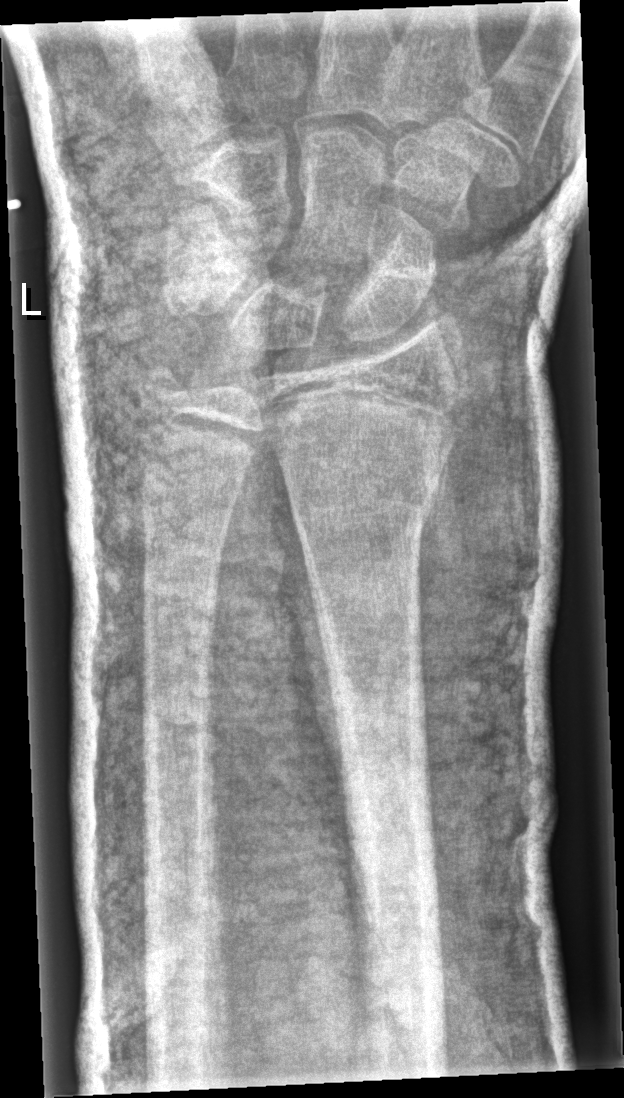 PA/AP | L wrist plain film | 13.5y M | cast present | detector: Siemens | 624x1098:
Bone fracture: 263 399 456 529; 133 352 198 410